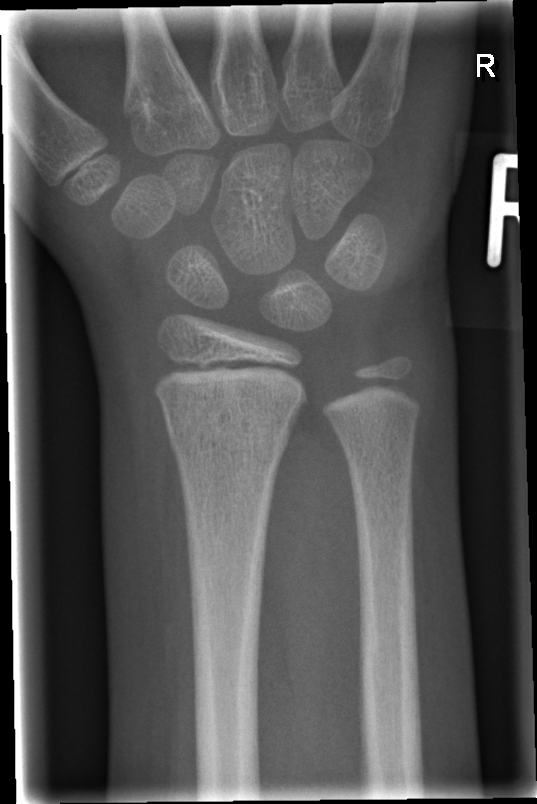
Posteroanterior view | right wrist XR | 8.7-year-old girl | 537x804:
AO code 23r-M/2.1. Fx: [164, 416, 293, 461].